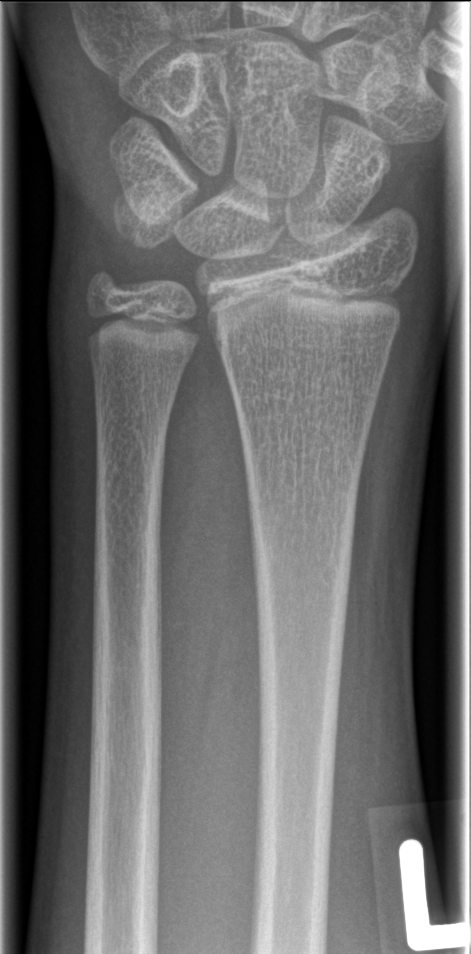 AP view | left wrist radiograph | 14.6-year-old male | detector: Siemens | 471 x 954 px
fracture: none labeled